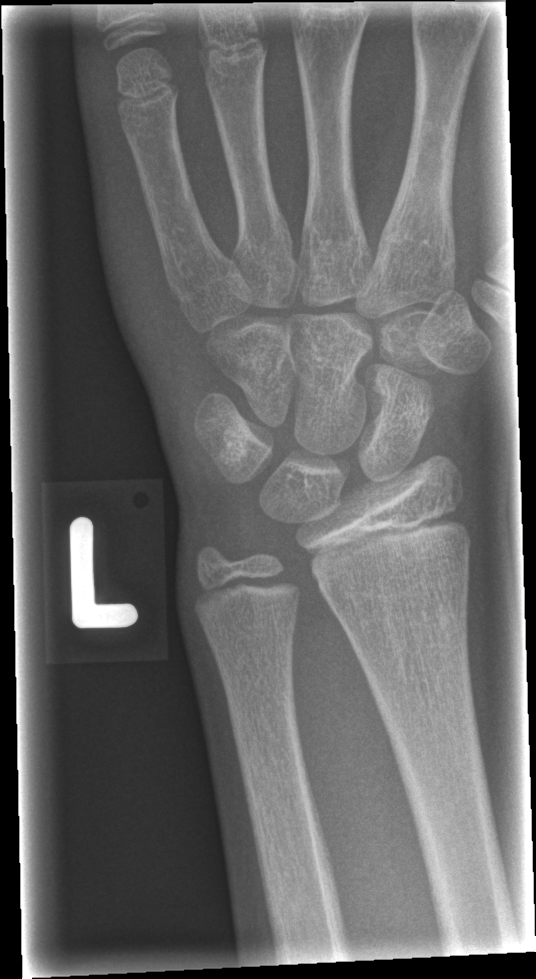 Left wrist plain film | frontal projection | pediatric patient (girl, age 10.7).
No fracture labeled.